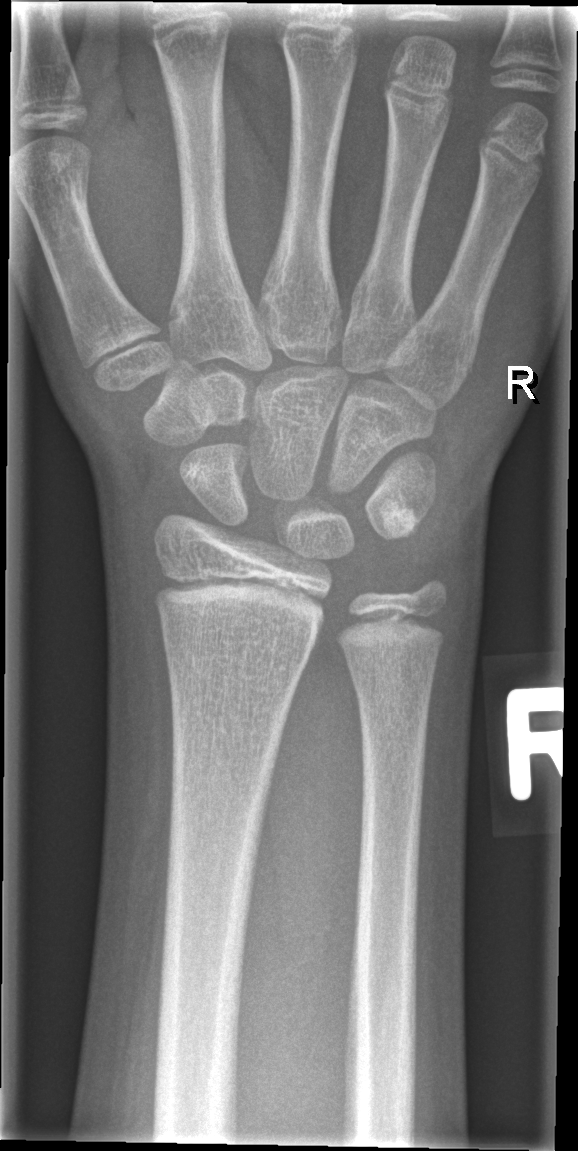
Posteroanterior; right plain radiograph of the wrist; index exam; 578 by 1151 pixels
Q: Locate any fractures.
A: No fracture annotation